Lt plain radiograph of the wrist | PA | male, 10.6 yo | presentation radiograph | detector: Siemens | image 90.4 mm wide | 628 by 965 pixels. 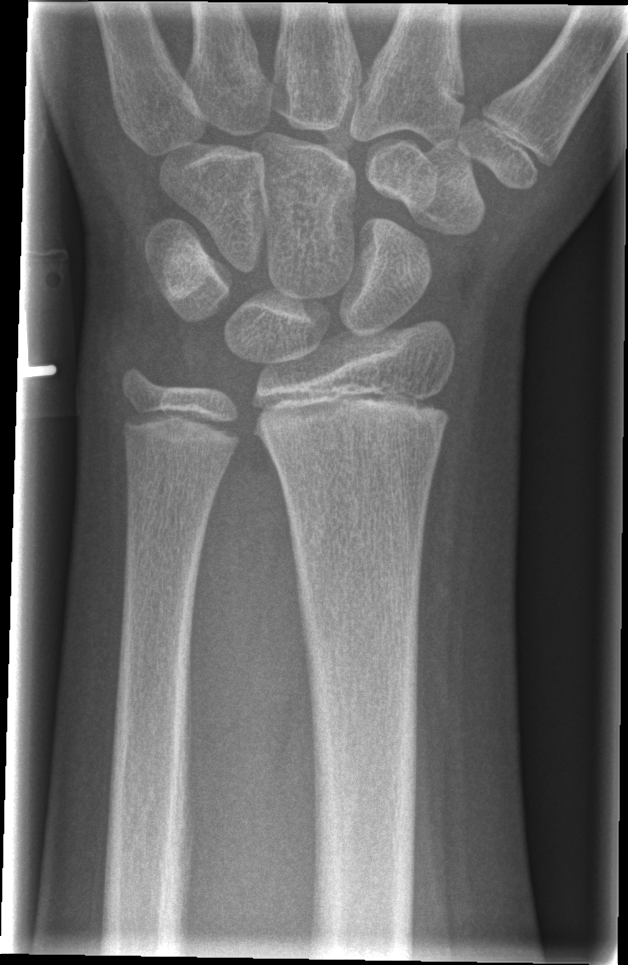

Q: Fracture present?
A: Fx: none